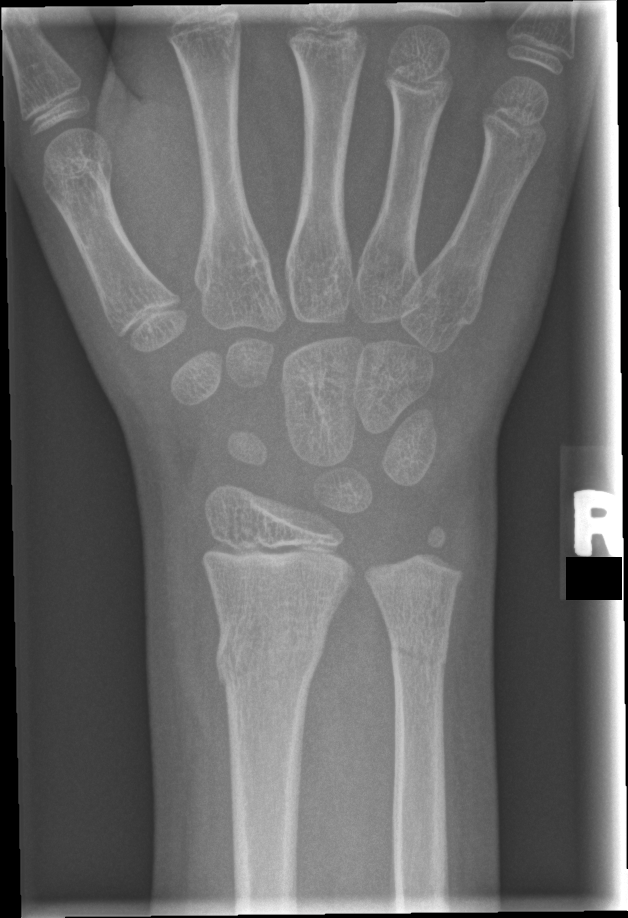

Right pediatric wrist radiograph | frontal | pediatric patient (boy, age 9.3) | image size 628x918 —
- AO code 23-M/3.1.
- Two Fx at 213 609 329 696
  387 632 452 677.